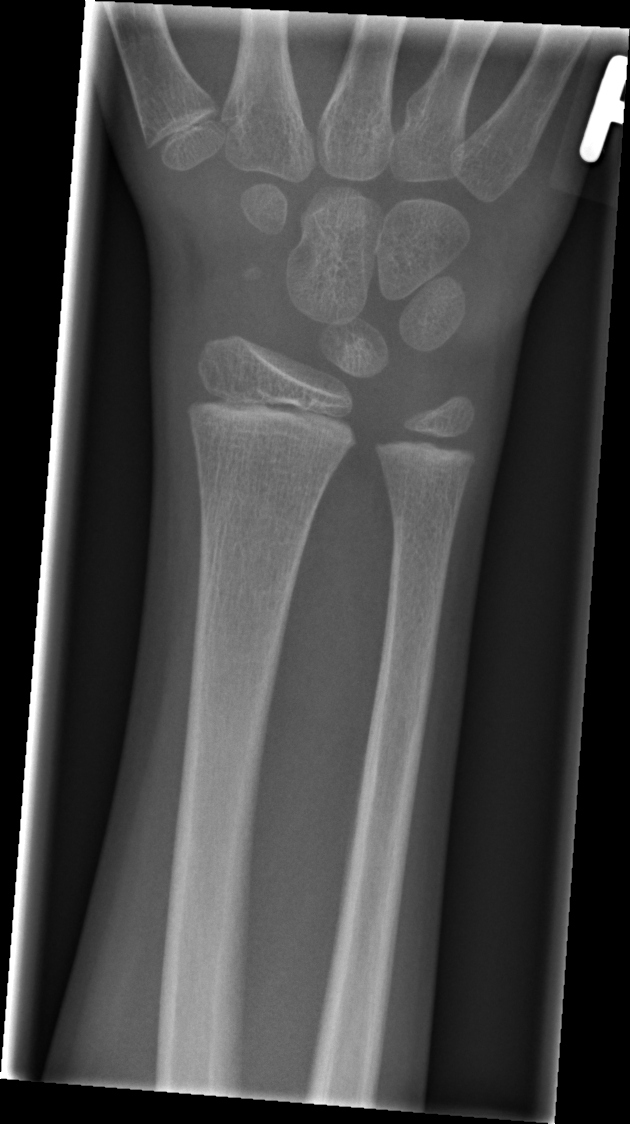
Posteroanterior · right wrist pediatric wrist radiograph · image 90.7 mm wide.
Q: Locate any fractures.
A: Fx: present but not clearly seen in this view